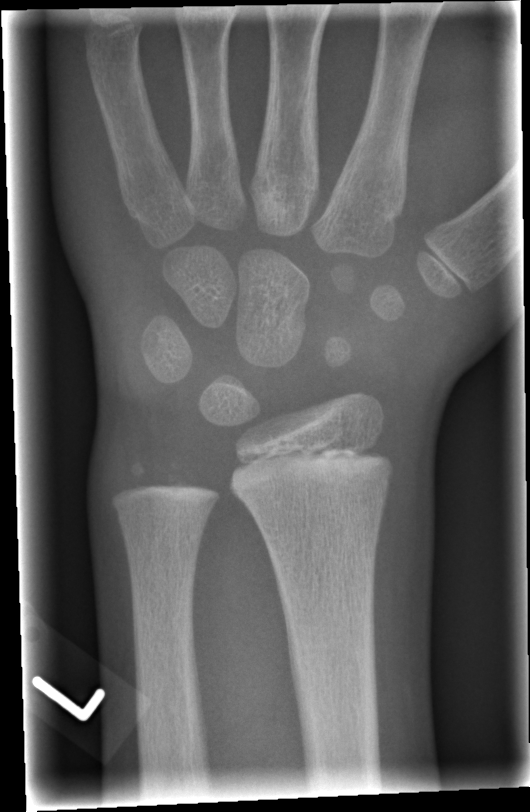

Left wrist plain film; posteroanterior; pediatric patient (male, age 7.8); image width 76.3 mm.
  fracture: none labeled